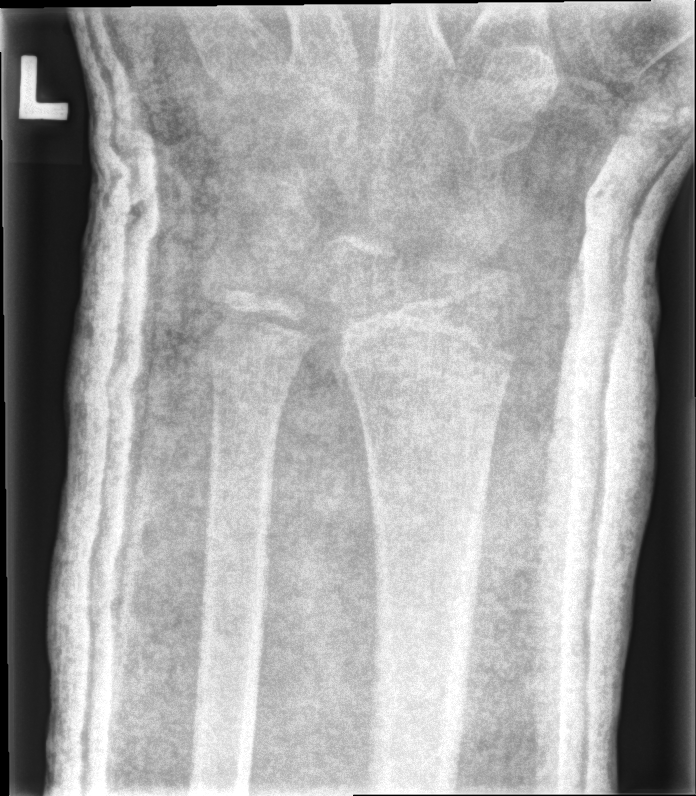

Frontal projection; L wrist plain film; 11.6-year-old boy —
FINDINGS: (boxes as x1,y1,x2,y2 (top-left / bottom-right, pixel units)) Fracture identified at 336 317 519 395.